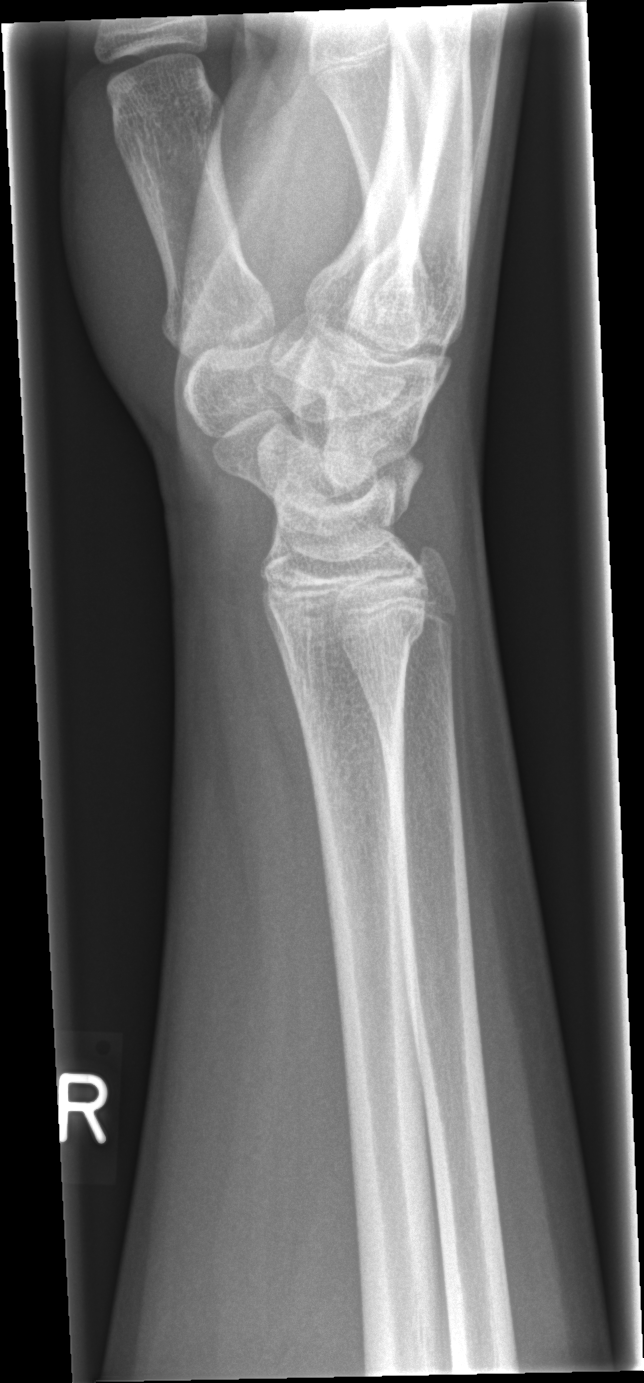

Lateral projection · right wrist X-ray · index exam · acquired on Siemens:
(coordinates are [x1, y1, x2, y2] in image pixels)
bone fracture = 1 @ (266, 604, 429, 660)